Lat projection, left wrist pediatric wrist radiograph, girl, 14.6 yo
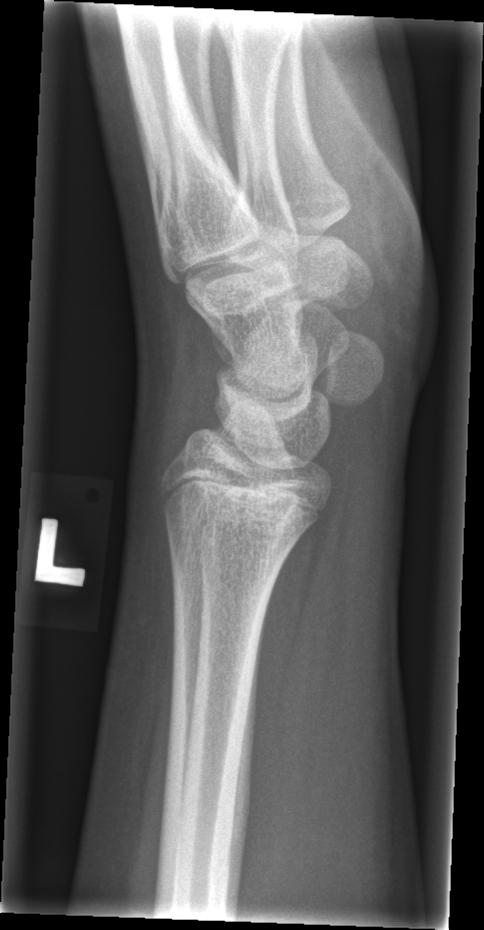 No fracture bounding box.